Lat; right wrist plain film; follow-up study; in cast: 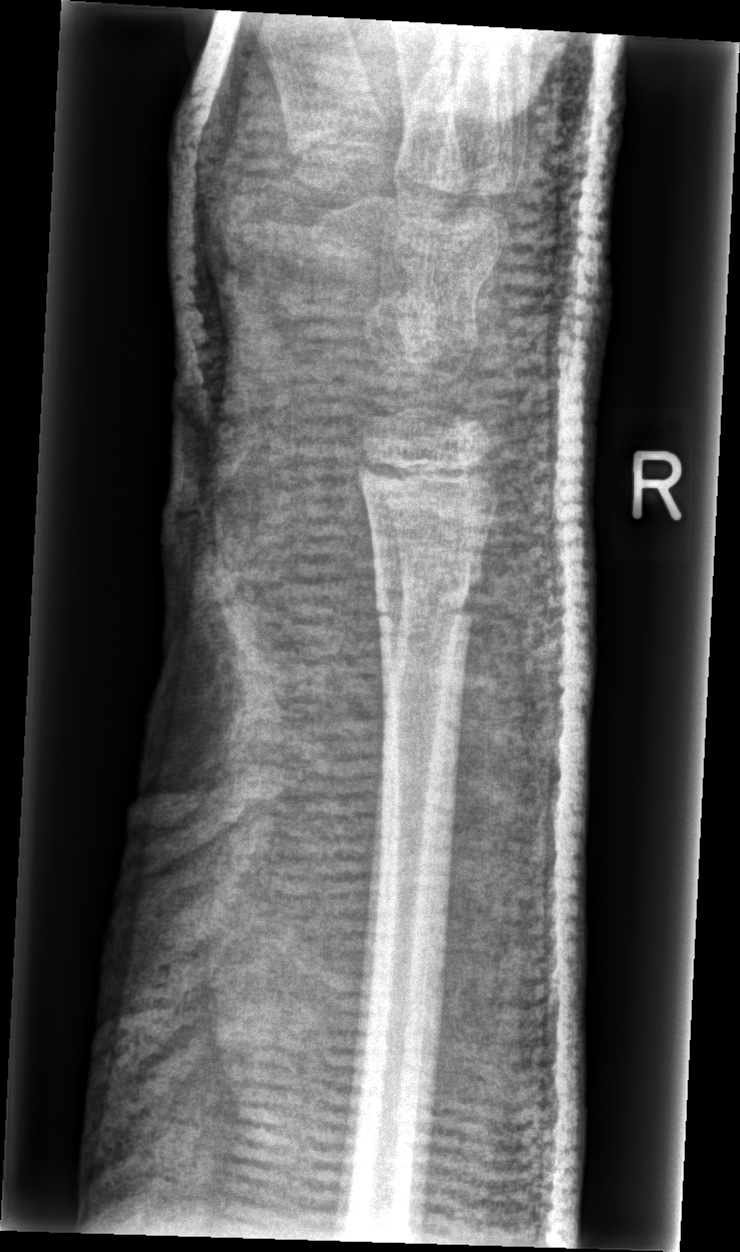

Fx = 370,560,484,659
AO classification = 23-M/3.1